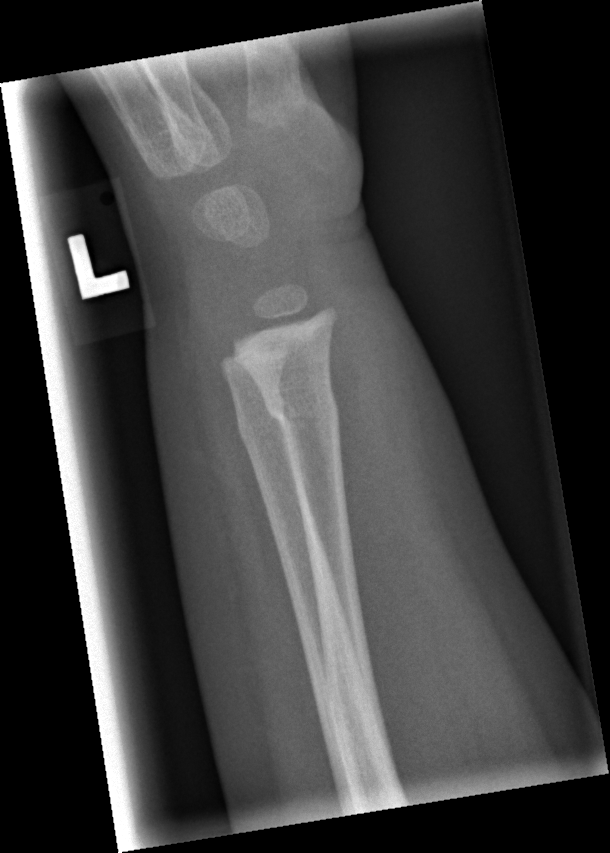

Left wrist XR; lateral view
FINDINGS — (coordinates are [x1, y1, x2, y2] in image pixels) AO code 23-M/2.1. Fx: bbox(261, 386, 348, 461) bbox(235, 407, 296, 460).